Posteroanterior projection | right wrist plain film | image size 540x1027 —
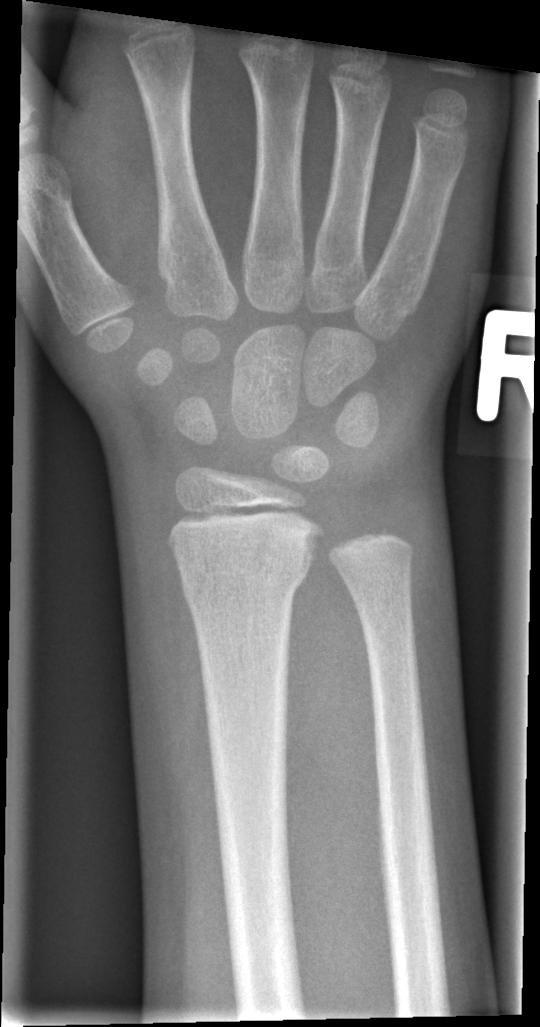 (pixel coordinates, top-left origin, xyxy)
Fx: [171, 539, 318, 603]